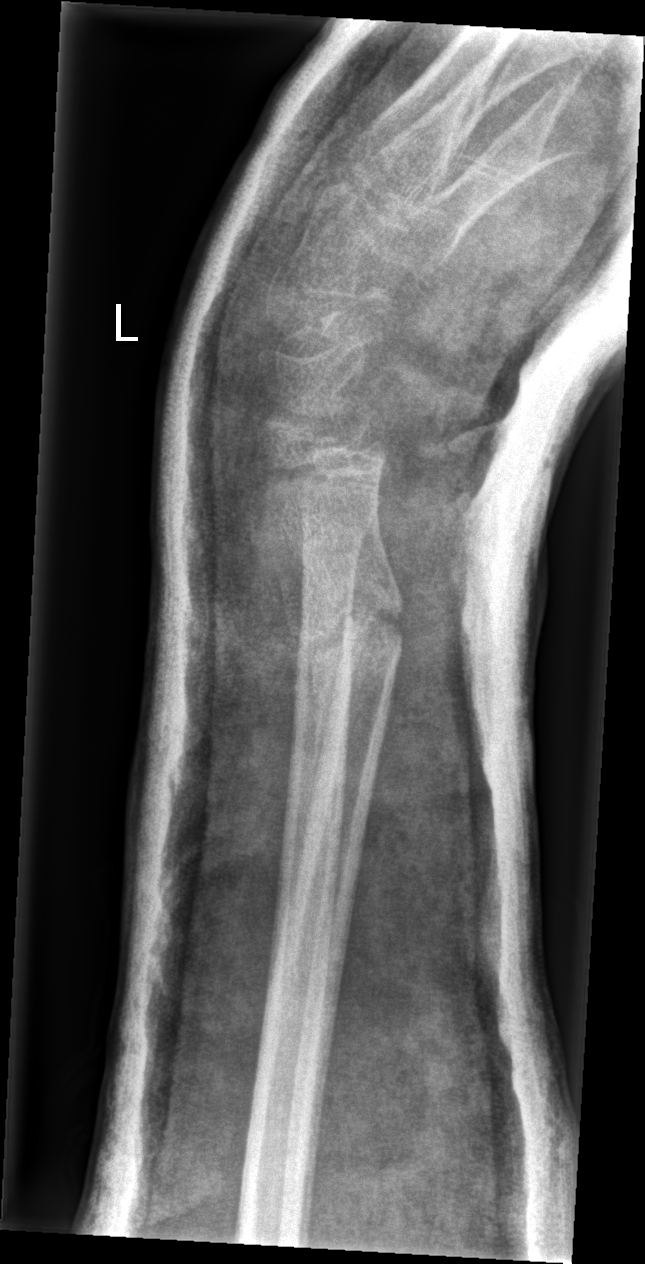

Lateral projection | left wrist X-ray | boy, 12.4 yo:
Periosteal new bone — 262 495 348 827. Fx — 281 567 411 697. Osteopenic. AO/OTA classification: 23r-M/3.1; 23u-M/2.1.